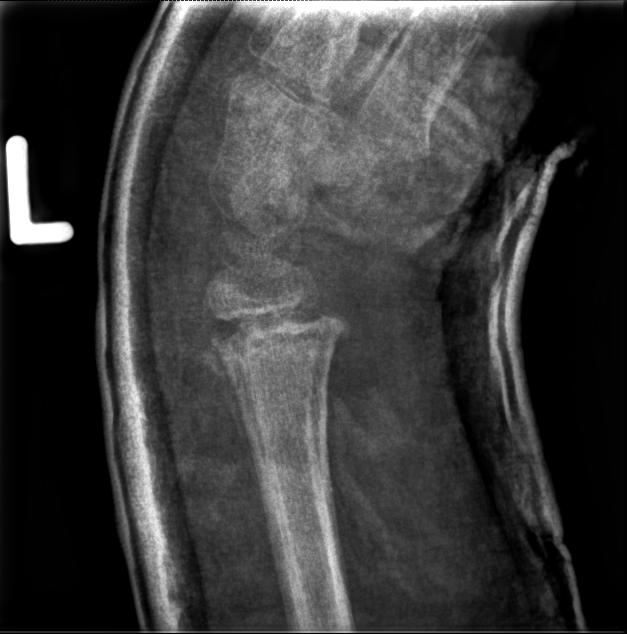 L wrist X-ray, lateral, male, 10.9 yo, in cast.
AO classification: 23r-E/2.1
periosteal new bone: (190, 346, 262, 497)
fracture: 1 @ (187, 295, 356, 391)